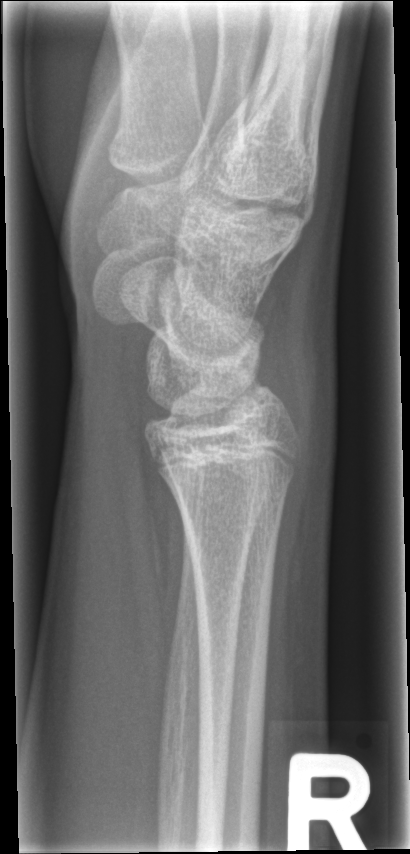

Right plain radiograph of the wrist · lat · findings marked uncertain by the reading radiologist · image 59.0 mm wide:
Fx: none labeled